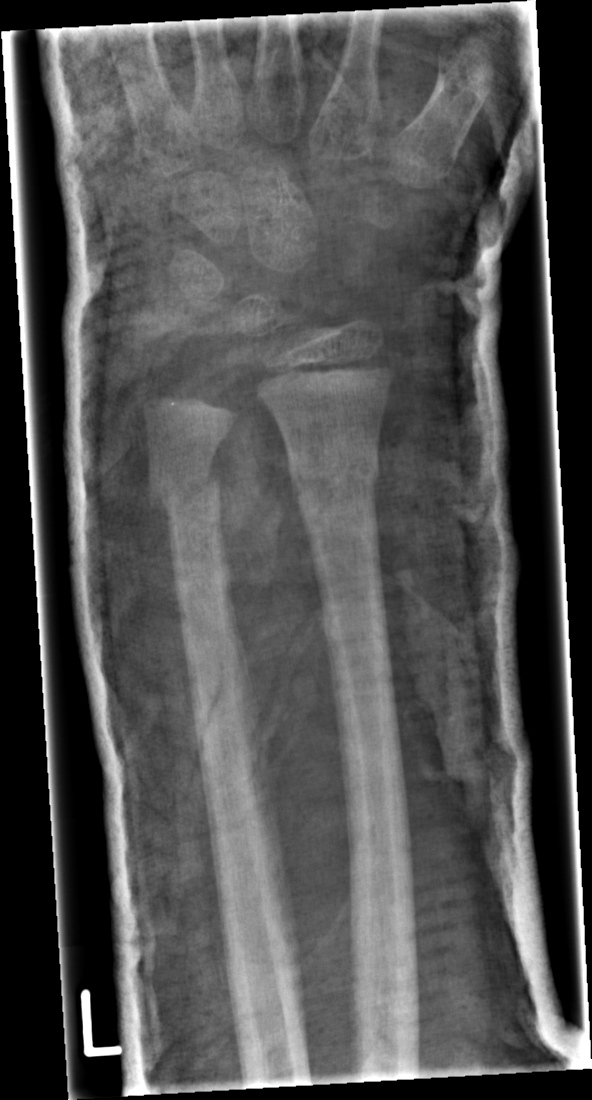
L wrist XR, AP projection, 6.2y M, image 85.2 mm wide:
• Fracture: [284, 441, 383, 505] [143, 464, 224, 527].